Frontal · Lt wrist X-ray · subsequent exam · cast present · 709 by 1308 pixels —
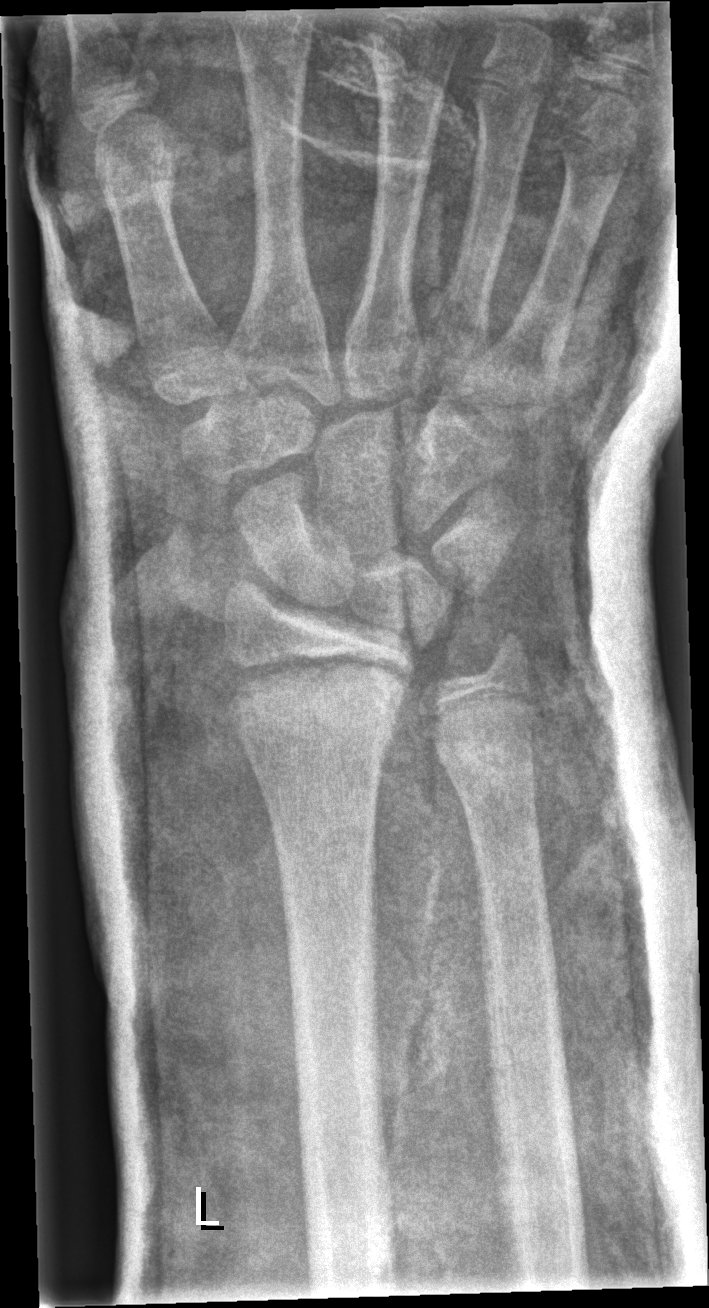
Q: Fracture present?
A: Fracture present, but no bounding box because it is not clearly seen in this view